Lateral; right wrist pediatric wrist radiograph; index exam; acquired on Siemens
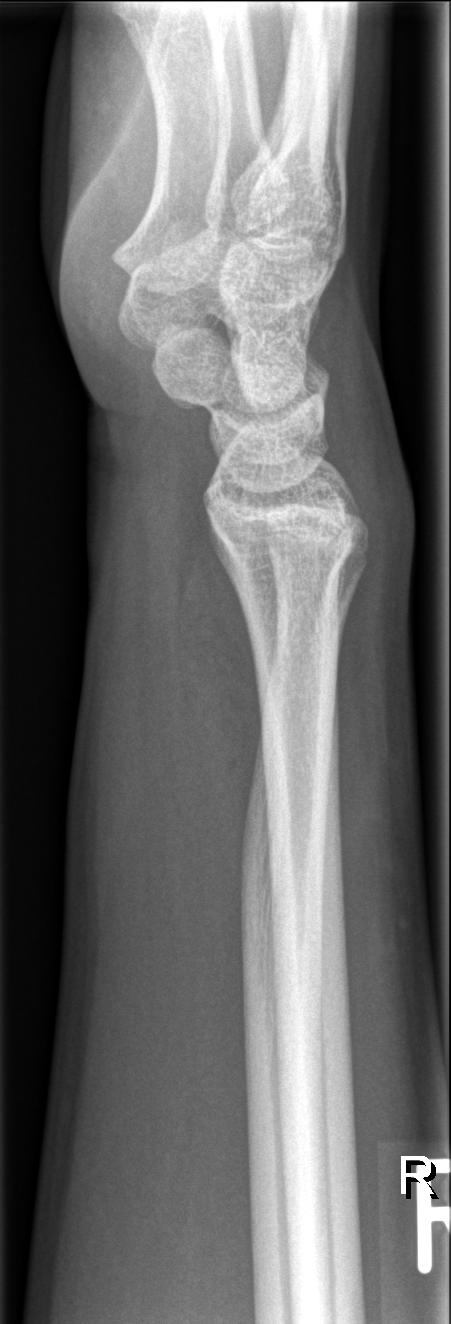 • Boxes as x1,y1,x2,y2 (top-left / bottom-right, pixel units).
• Pronator sign identified at [x1=171, y1=467, x2=266, y2=876].
• Soft-tissue swelling: [x1=349, y1=398, x2=417, y2=654].
• Fracture identified at [x1=222, y1=530, x2=355, y2=606].
• AO/OTA classification: 23r-M/2.1.